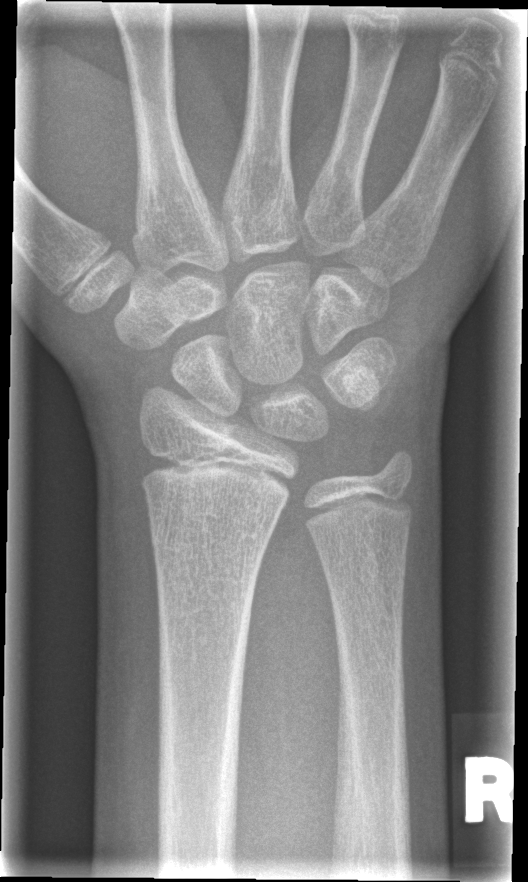 Frontal; right wrist X-ray; initial study; image 76.0 mm wide:
No Fx annotated.